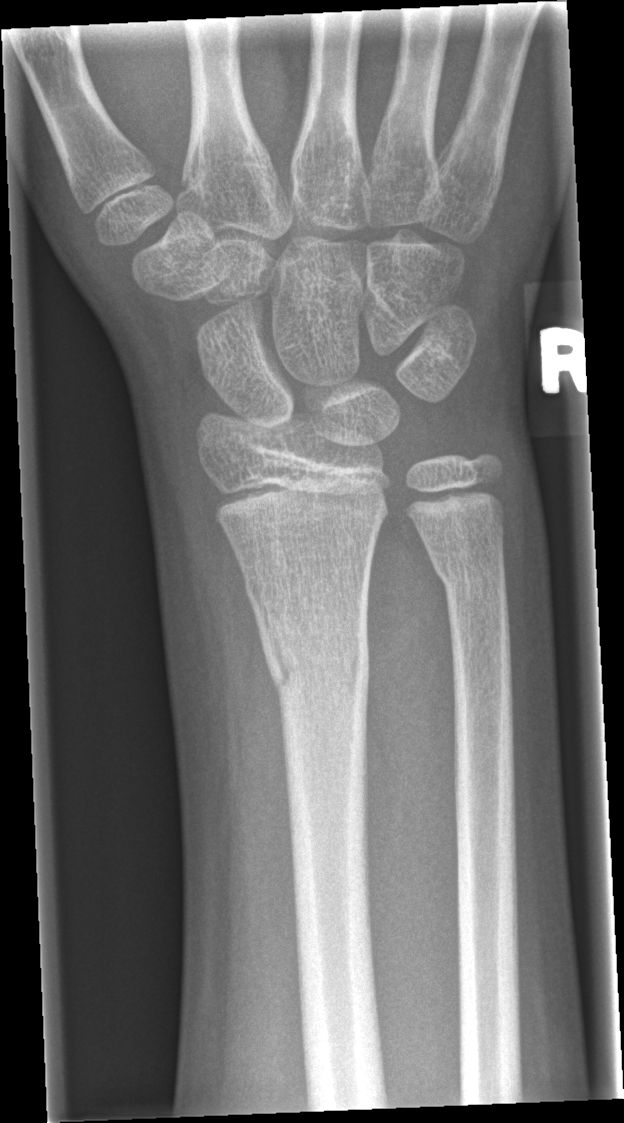
Right wrist plain film, PA view, pediatric patient (male, age 10.8) —
FINDINGS — Bone fracture identified at [242, 579, 374, 718]; [427, 549, 509, 599].